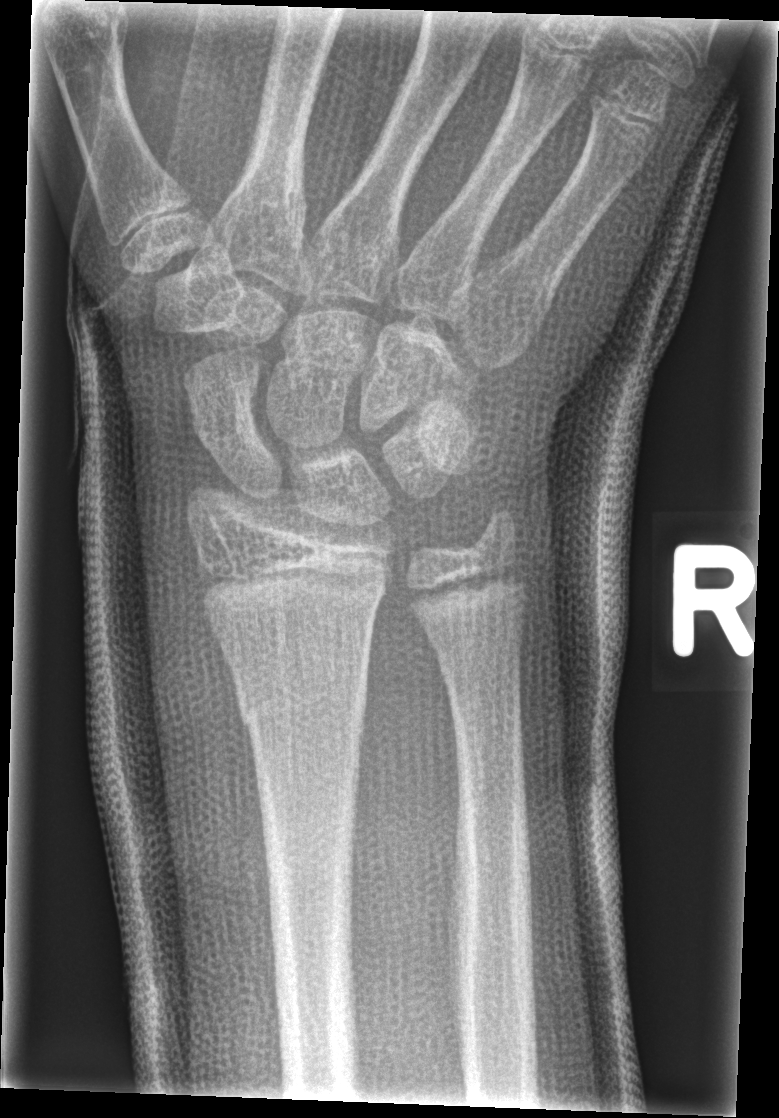 Right wrist radiograph; AP; boy, 13.1 yo:
bone fracture = 1 @ <227,665>-<368,743>
AO classification = 23r-M/2.1